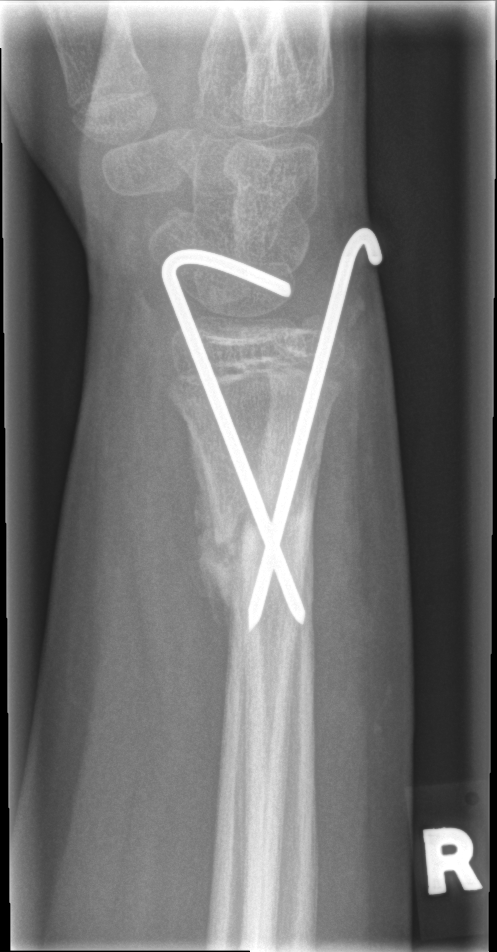 Right wrist XR, lateral projection, follow-up:
Boxes as x1,y1,x2,y2 (top-left / bottom-right, pixel units).
Osteopenic.
AO code 23r-M/3.1; 23u-M/2.1.
Hardware: 159,228,382,628.
One Fx at 202,484,315,591.
Periosteal thickening: 186,424,246,642.